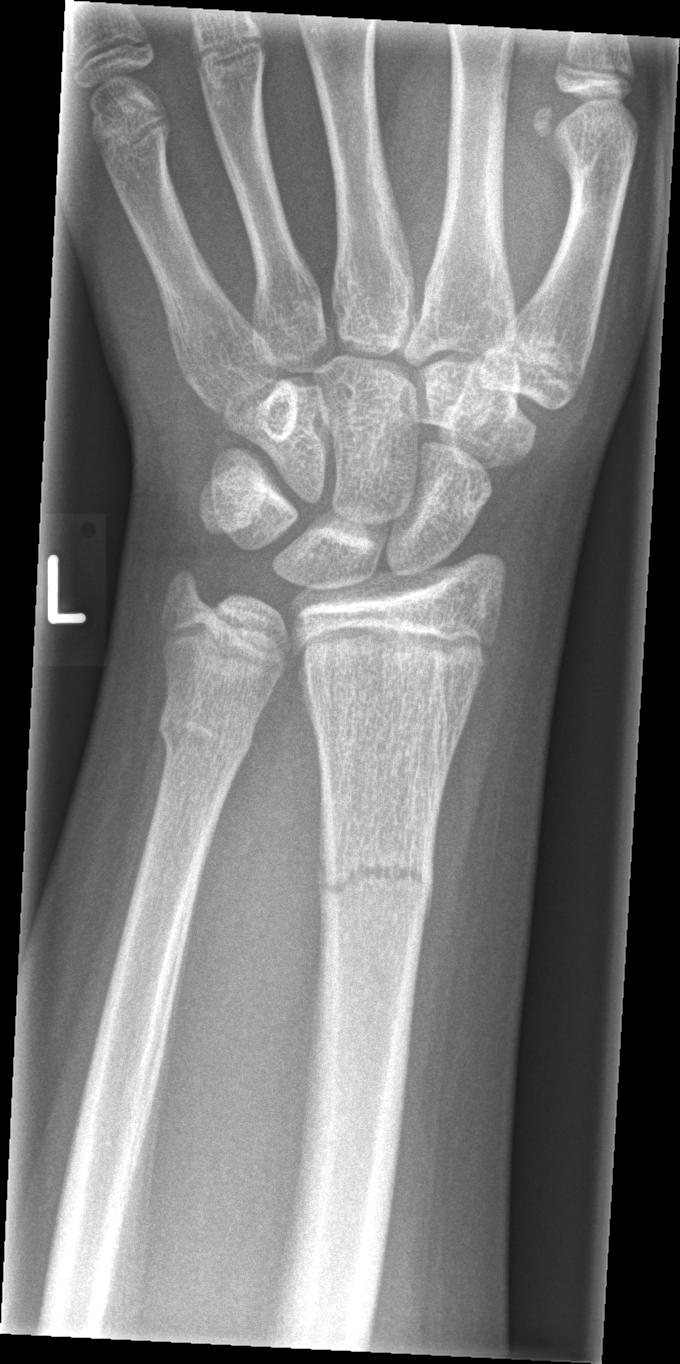 Lt wrist XR | posteroanterior | 680 by 1364 pixels:
  # boxes as x1,y1,x2,y2 (top-left / bottom-right, pixel units)
  ao: 23-M/2.1
  fracture: (313, 839, 438, 920), (152, 702, 258, 771)